Lat · Lt plain radiograph of the wrist · male, 10.6 yo · cast present · 845 by 1400 pixels

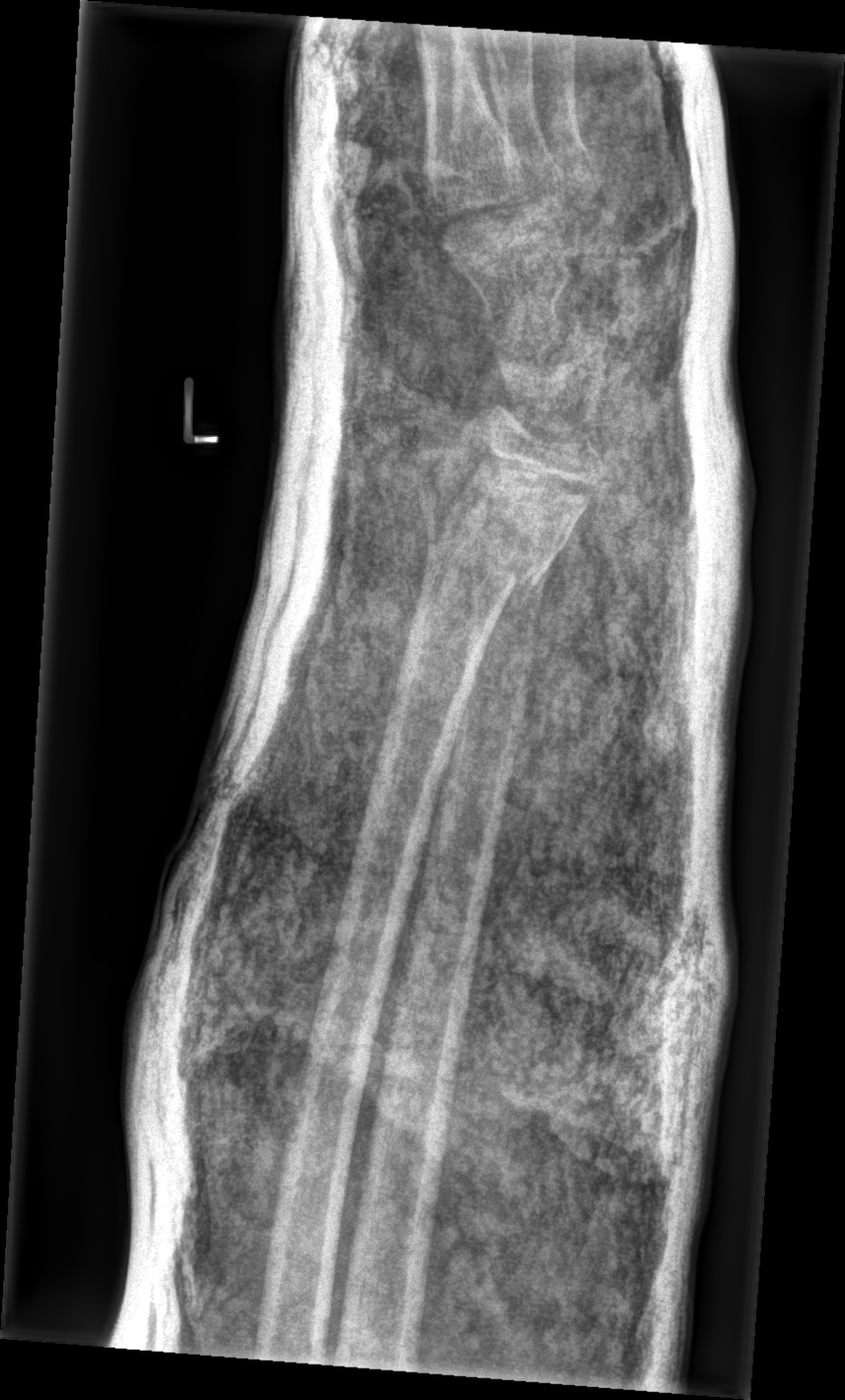
Fx: [407, 445, 576, 608].